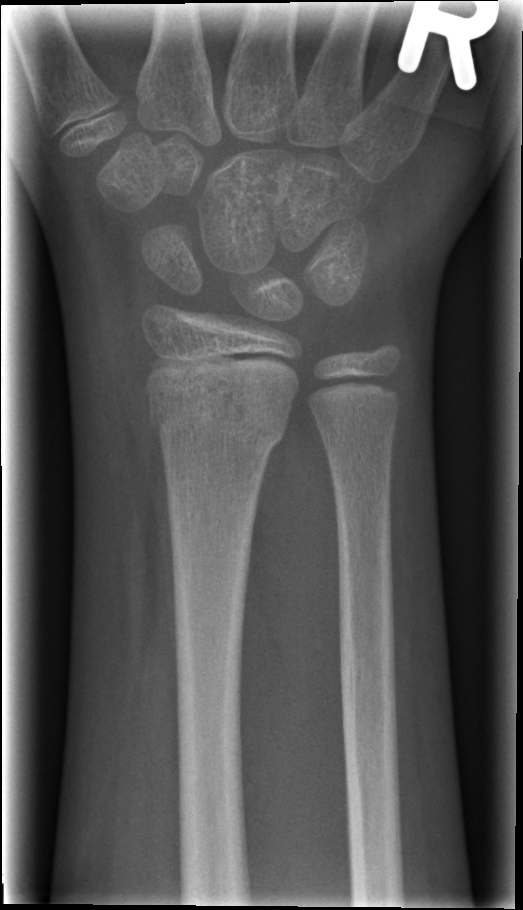 Posteroanterior; right wrist XR; girl, 9.4 yo
Fracture identified at [142, 375, 295, 453].